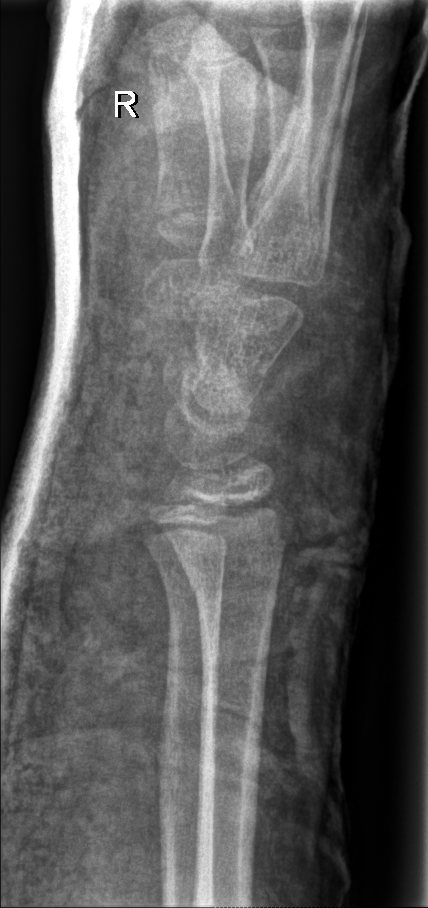

Lateral projection · R pediatric wrist radiograph · cast in situ · 428x908:
One bone fracture at (left=178, top=537, right=291, bottom=600). Fracture classified AO/OTA 23r-M/3.1; 23u-M/2.1.